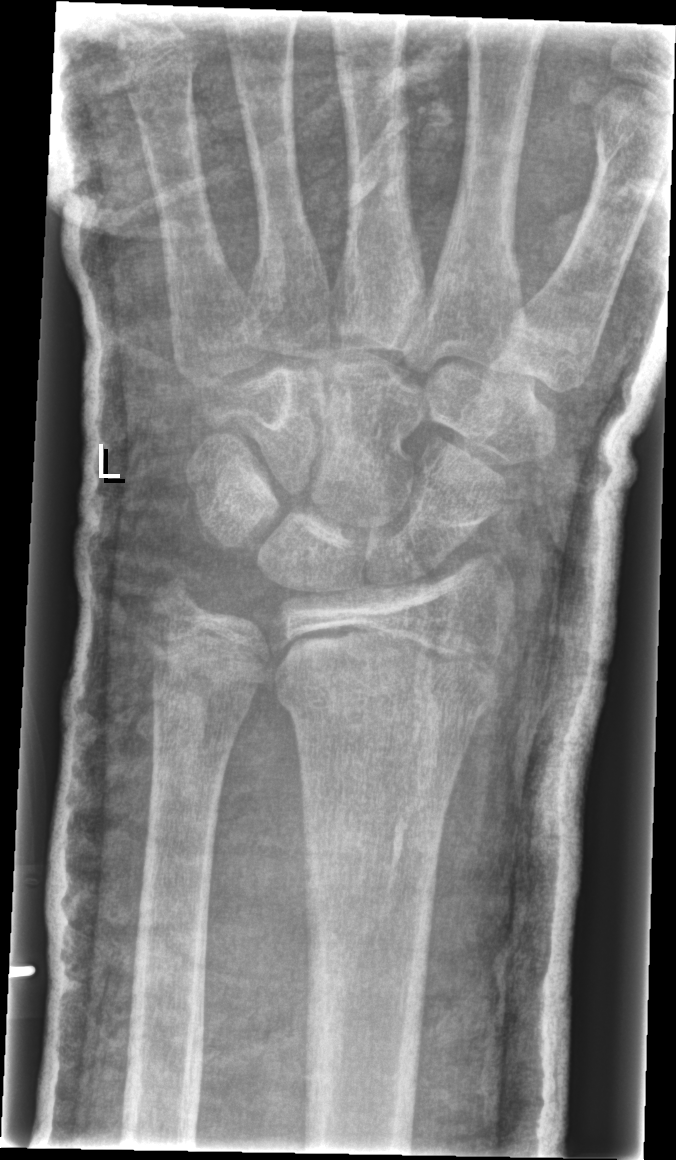

PA projection · L wrist XR · pediatric patient (male, age 15.8) · follow-up
(bounding boxes in image-pixel xyxy)
Q: Fracture present?
A: Fx identified at 273 619 492 730 | 146 567 211 630
Q: AO code?
A: AO/OTA classification: 23r-M/3.1; 23u-E/7